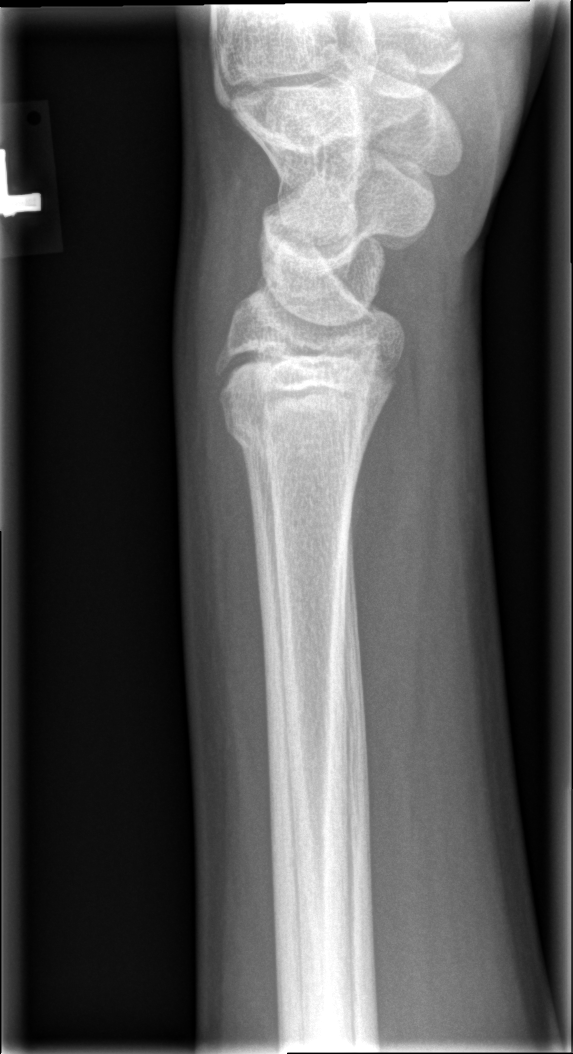
Left pediatric wrist radiograph, lateral projection, 15.3-year-old male, initial study, acquired on Siemens.
Findings: Fracture classified AO/OTA 23r-M/2.1. Bone fracture identified at (217, 390, 379, 487). Pronator quadratus fat-pad sign — (342, 300, 436, 758).